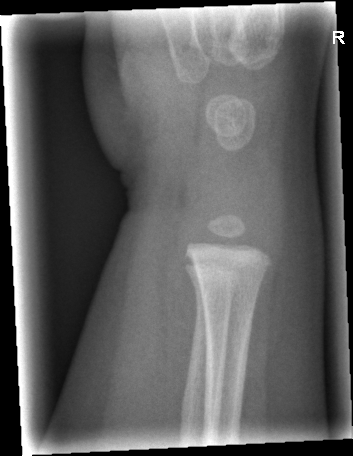 R wrist plain film · lateral · girl, 1.4 yo · index exam · image size 353x456.
• No fracture bounding box.